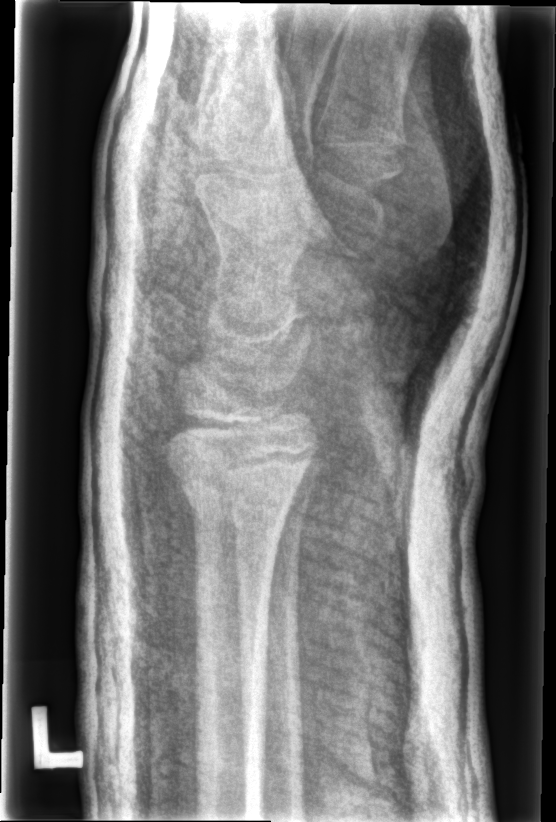 Lat projection | left wrist radiograph | 12.3y M | follow-up study | cast present:
- AO code 23r-M/3.1; 23u-E/7.
- Bone fracture: (168, 450, 295, 535).